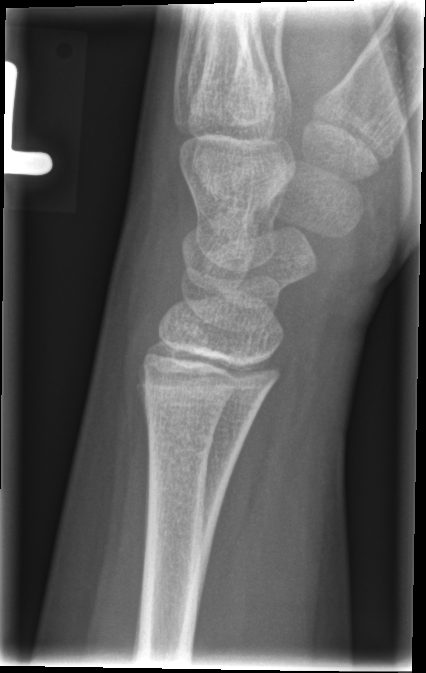

Lat projection; L wrist plain film; Siemens
No fracture labeled.